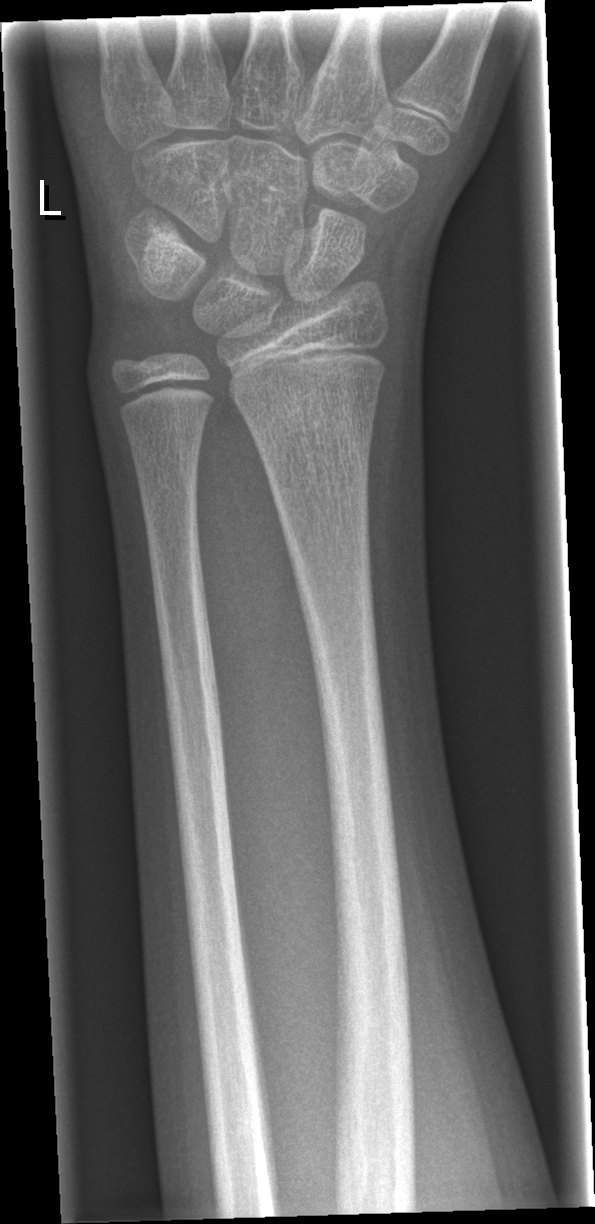
PA view; left wrist radiograph; 11.2y F; index exam; detector: Siemens; 85.7 mm image width:
Fx = none labeled